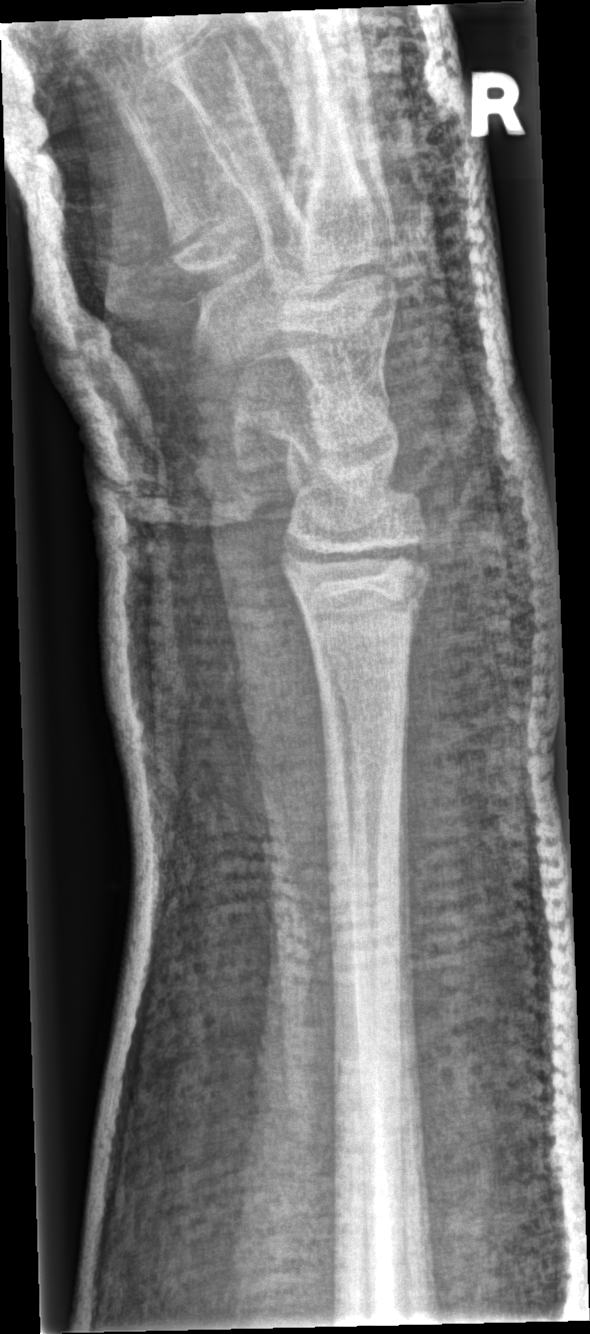
Lat, right wrist radiograph, cast present:
Q: Is there a fracture?
A: Fracture present but not clearly seen in this view